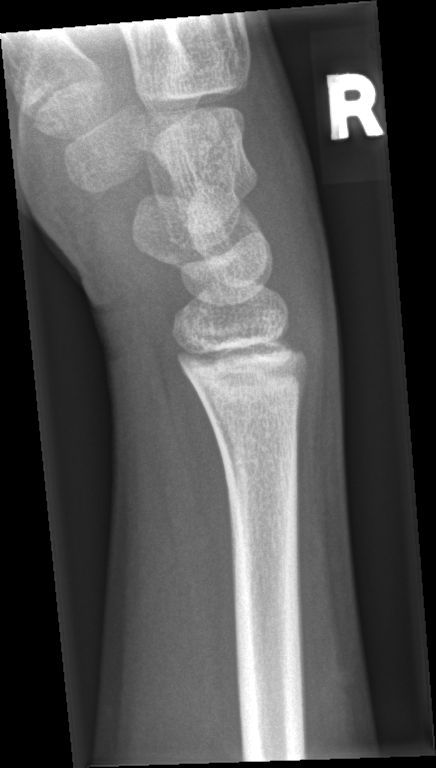
Lat, right plain radiograph of the wrist, index exam, image 62.8 mm wide
- No fracture annotation.